Frontal projection | left wrist pediatric wrist radiograph | index exam | Siemens. 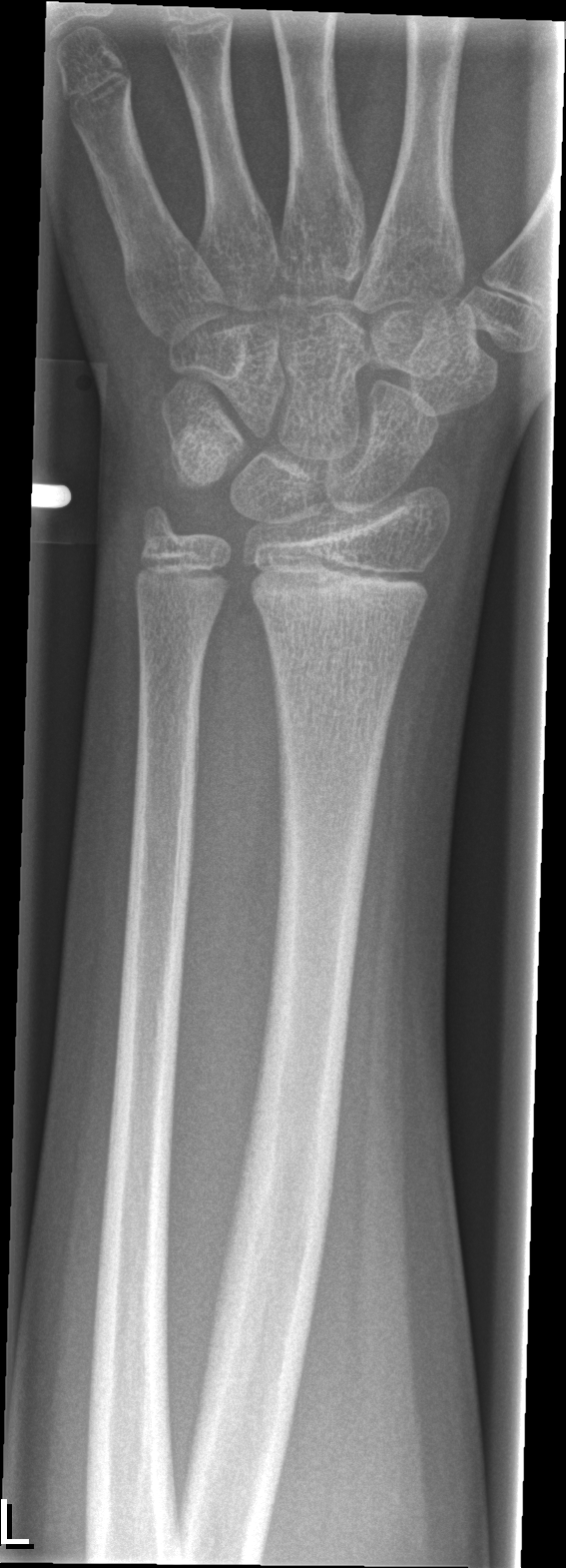
{
  "fracture": "none labeled"
}